R wrist X-ray · lat projection · boy, 12.9 yo · equivocal findings · 393x764 —

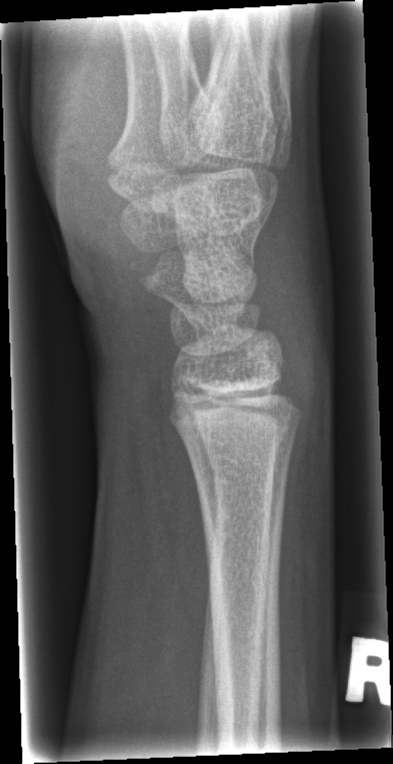
fracture = none labeled